Lat view, left wrist plain radiograph of the wrist, age 16.5 y, boy, imaged through cast, 712 by 1090 pixels —
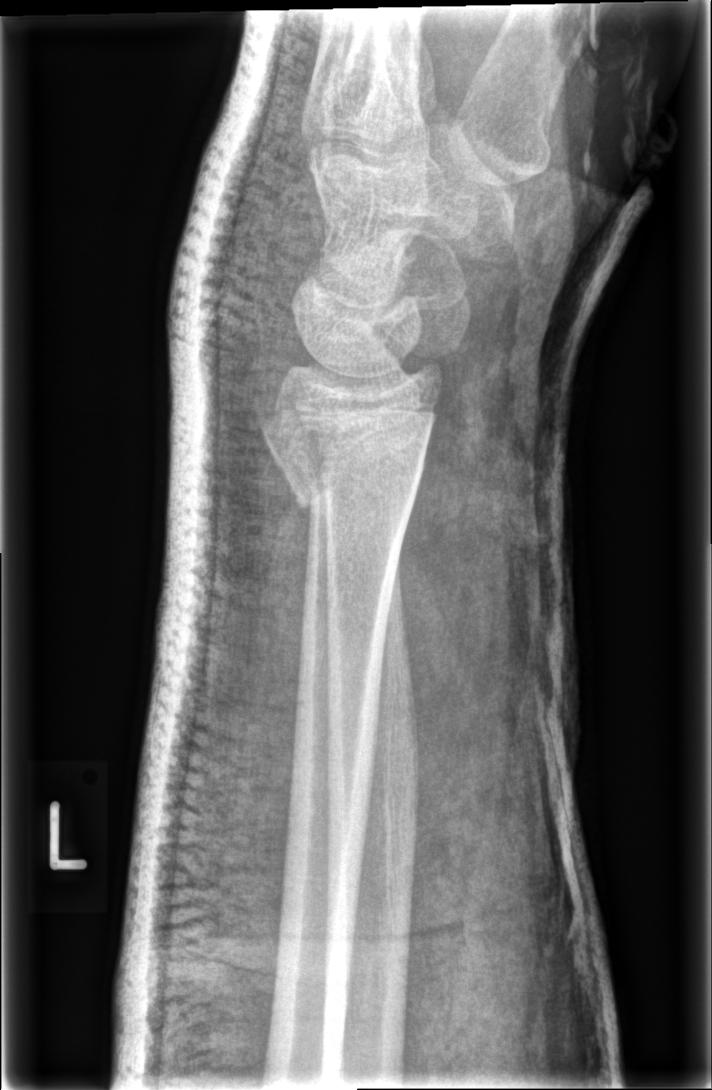 {"_coords": "pixel coordinates, top-left origin, xyxy", "fracture": "<253,401>-<430,508>", "ao": "23r-M/3.1; 23u-E/7"}